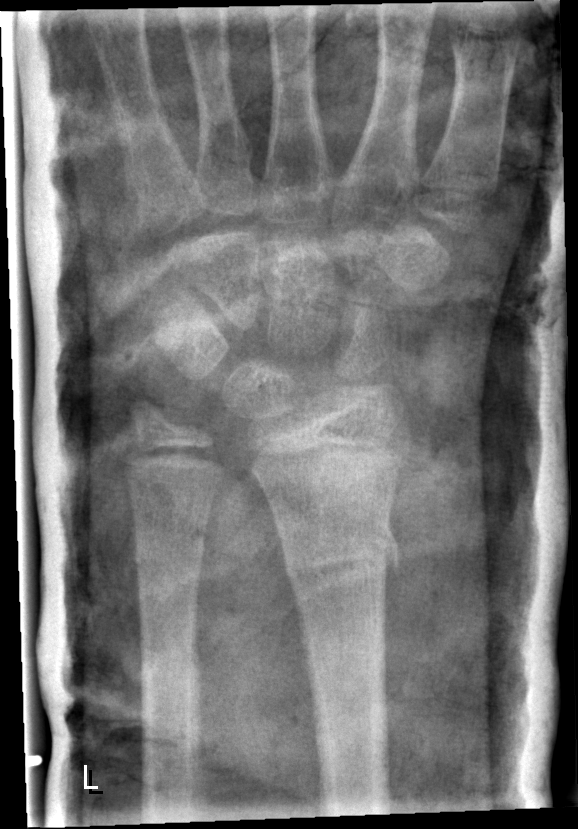

Posteroanterior, Lt wrist XR, 8.7y F, subsequent exam, imaged through cast:
{"fracture": "bbox(280, 524, 404, 604); bbox(130, 530, 210, 575)"}